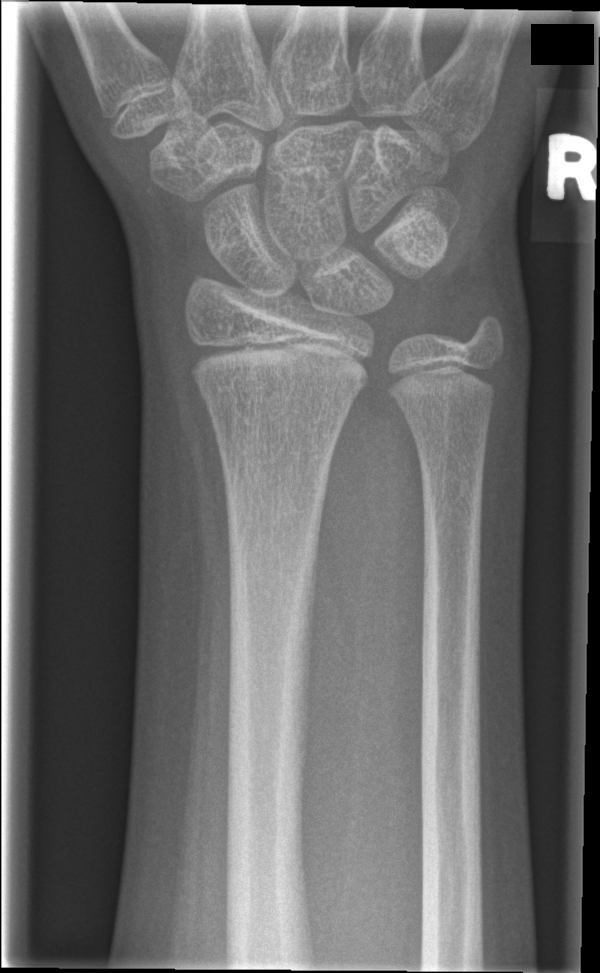
Rt wrist X-ray | posteroanterior | 10.9-year-old girl | image 86.4 mm wide | 600x973 —
{
  "fracture": "present but not clearly seen in this view"
}